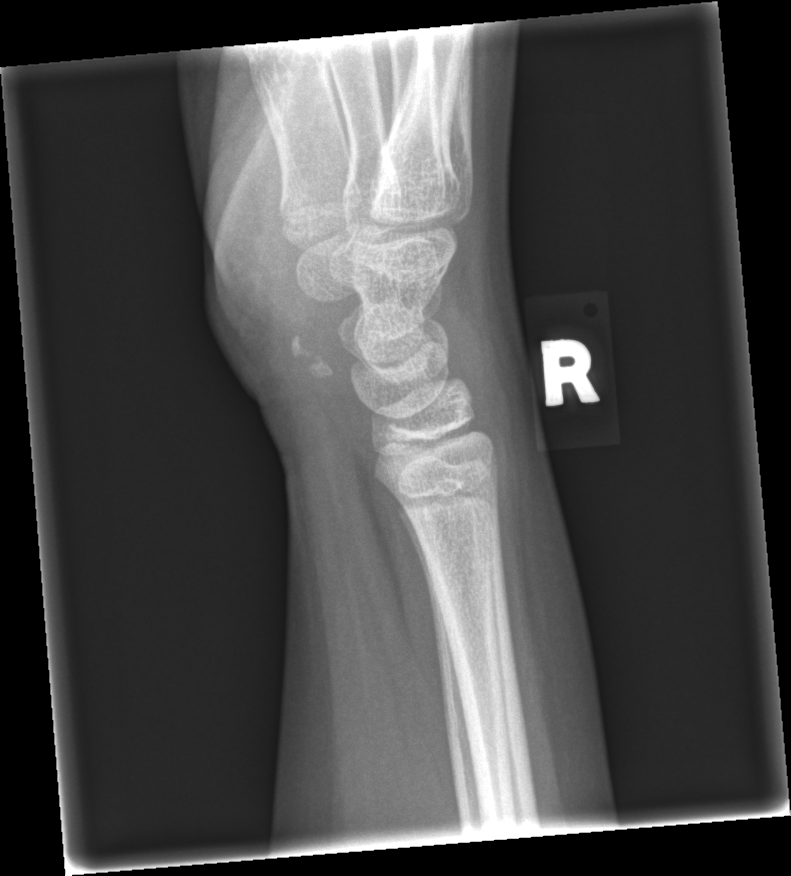 Right wrist XR · lateral view · age 10.8 y, male:
fracture: none labeled